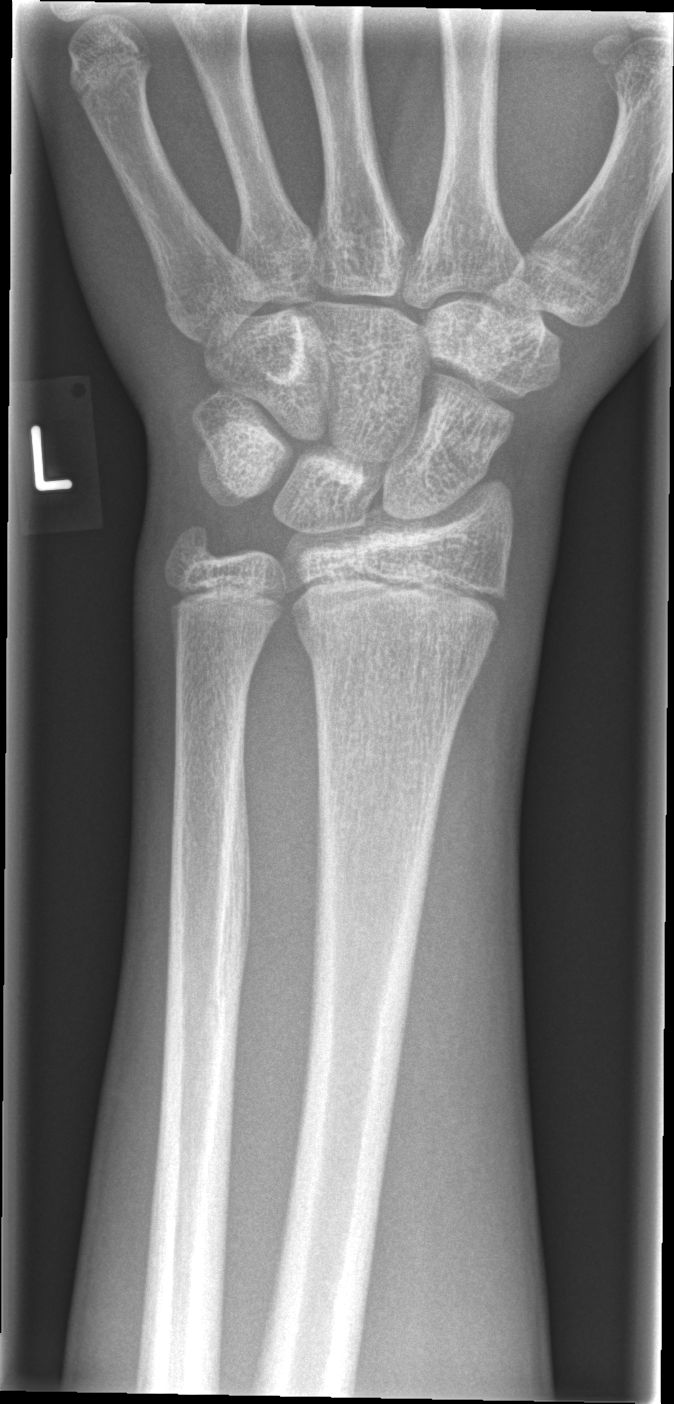
L wrist plain film | posteroanterior projection | 14.1-year-old boy —
Coordinates are [x1, y1, x2, y2] in image pixels. AO code 23r-M/2.1. Fx — [308, 623, 486, 709].